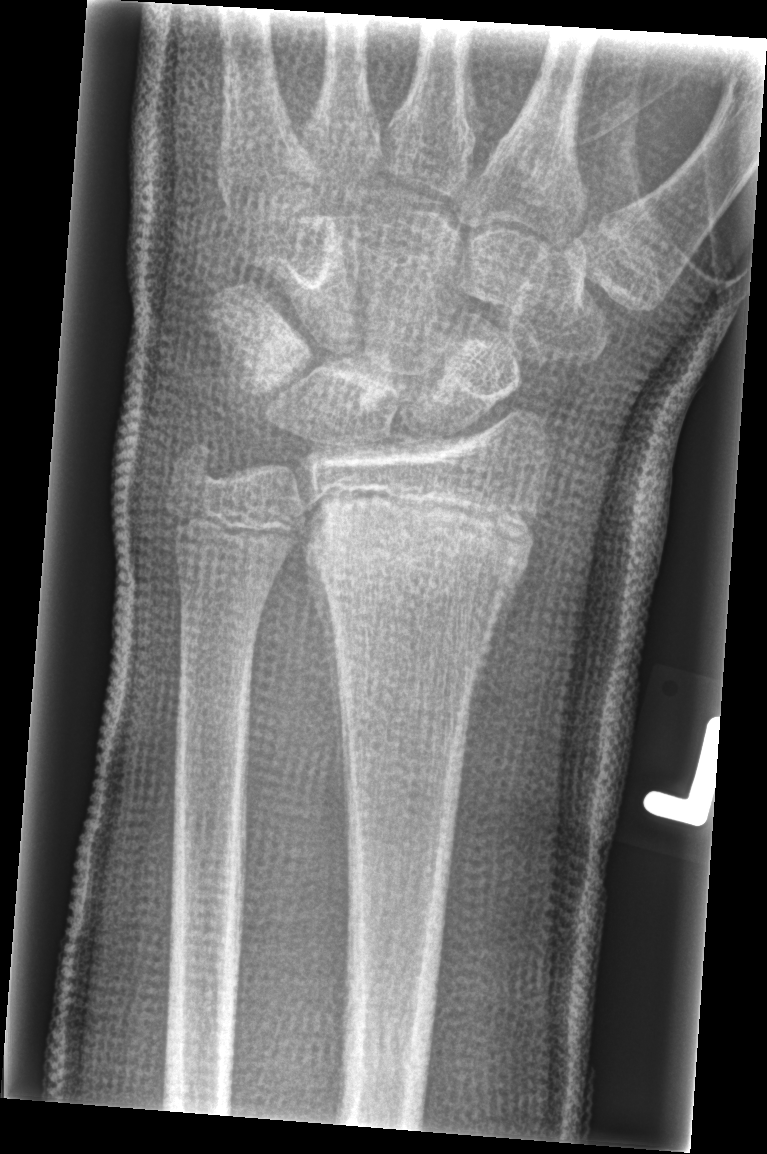

AP projection · left plain radiograph of the wrist · age 14.8 y, male · in cast · 767 x 1154 px:
• Boxes as x1,y1,x2,y2 (top-left / bottom-right, pixel units).
• Two periosteal reaction at bbox(303, 546, 350, 852), bbox(464, 571, 523, 763).
• Fracture: bbox(286, 498, 548, 602), bbox(166, 434, 229, 499).